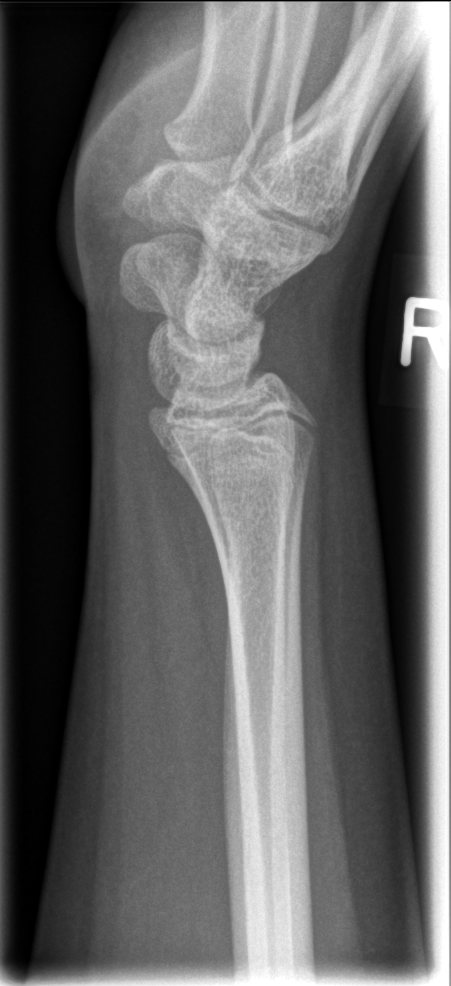 Lateral projection | right wrist X-ray.
FINDINGS — No fracture labeled.